Frontal projection | L plain radiograph of the wrist | cast in situ | Siemens 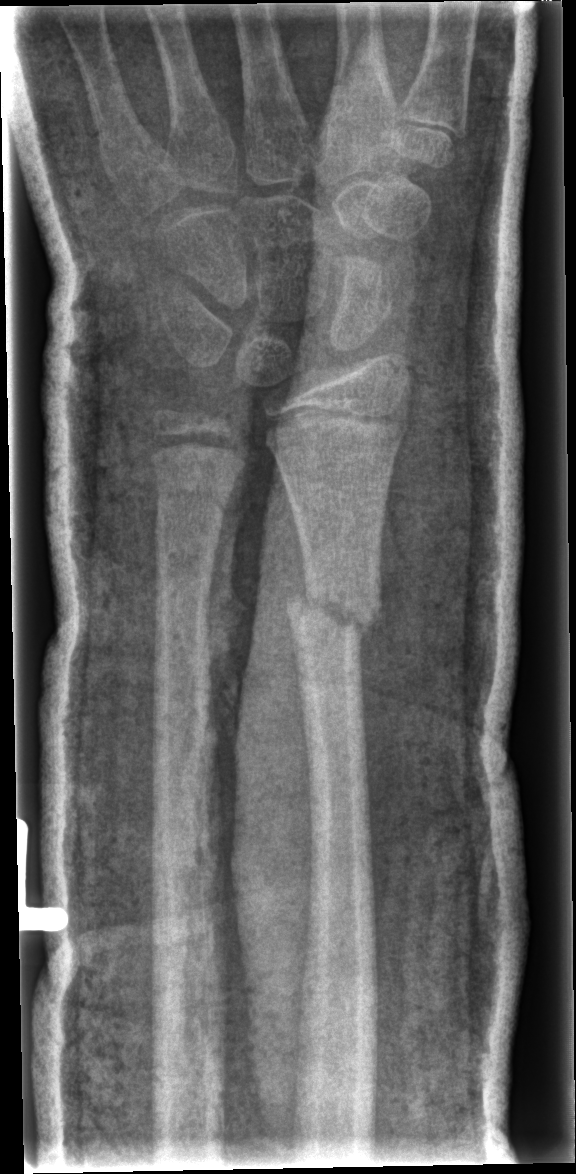
Q: Fracture present?
A: One Fx at (283, 573, 380, 645)
Q: What is the AO/OTA classification?
A: AO code 23r-M/3.1; 23u-M/2.1